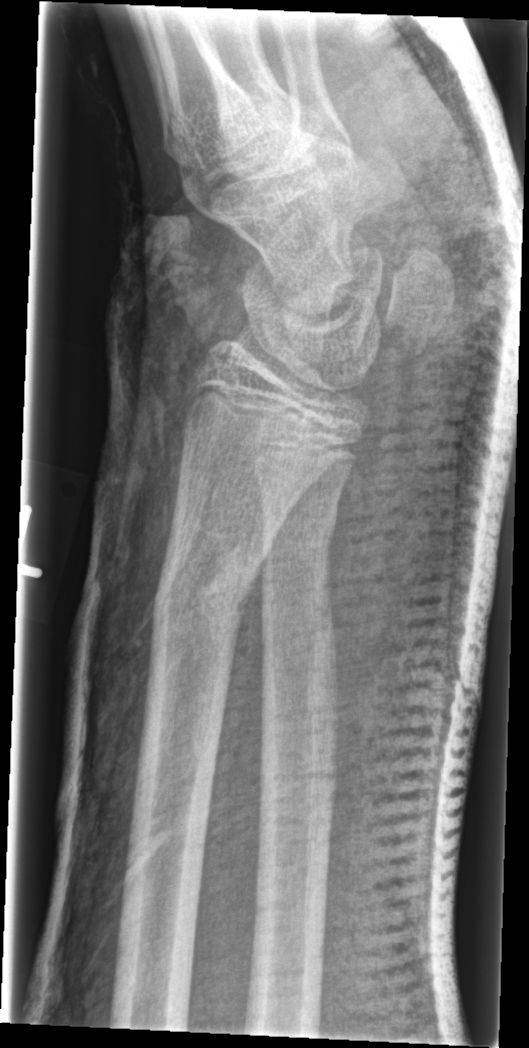 Left wrist radiograph; lateral projection; boy, 14.8 yo; follow-up; cast present:
FINDINGS: Two bone fractures at bbox(148, 534, 263, 635); bbox(257, 487, 342, 559).